Lat; Lt wrist plain film; image width 66.7 mm; 463 x 698 px —
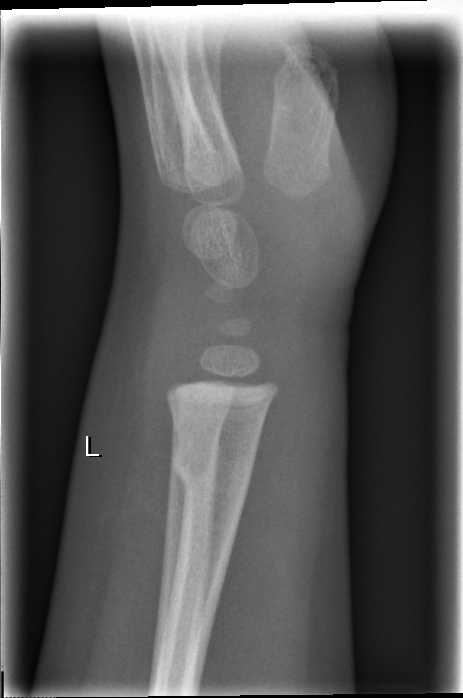

FINDINGS — (bounding boxes in image-pixel xyxy) Fracture — bbox(169, 441, 255, 495).